Right wrist X-ray · lat · pediatric patient (girl, age 8.2): 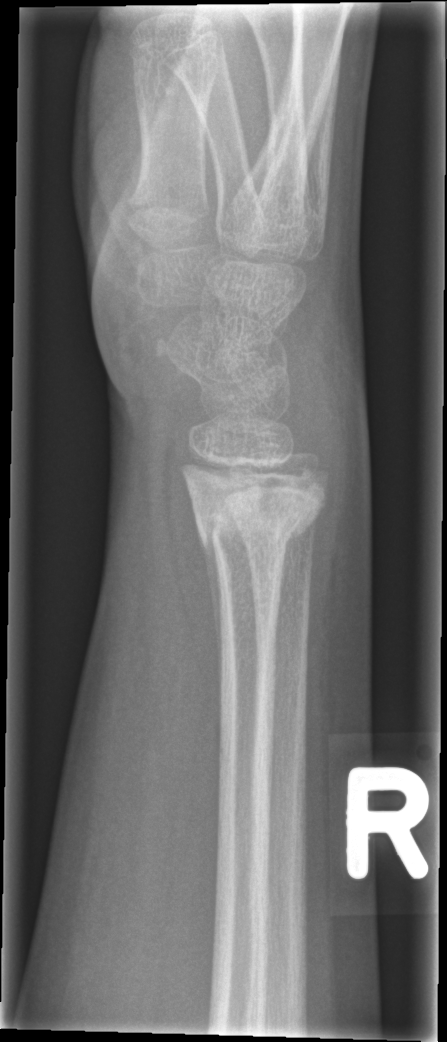 * Periosteal new bone: <196,515>-<222,723>.
* Fracture classified AO/OTA 23r-M/3.1.
* One fracture at <184,474>-<327,564>.
* Reduced bone mineral density.